Left wrist X-ray; lateral view; pediatric patient (female, age 6.6).
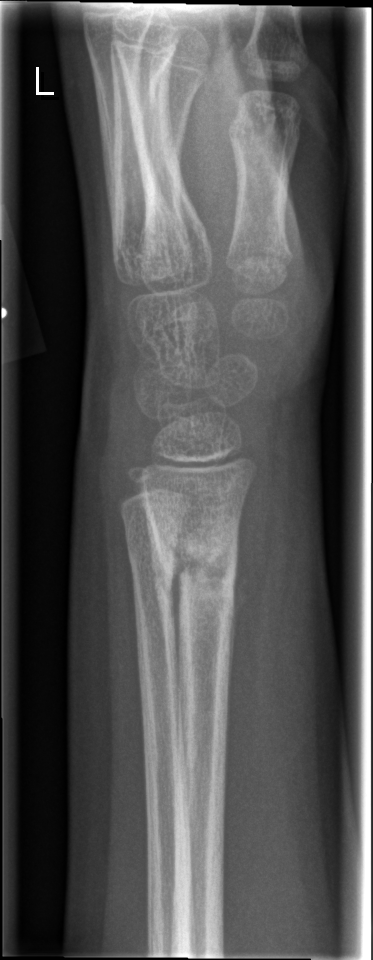
FINDINGS: Periosteal reaction identified at 147 502 191 857; 228 527 247 735. Bone fracture — 148 512 243 623. Osteopenic.